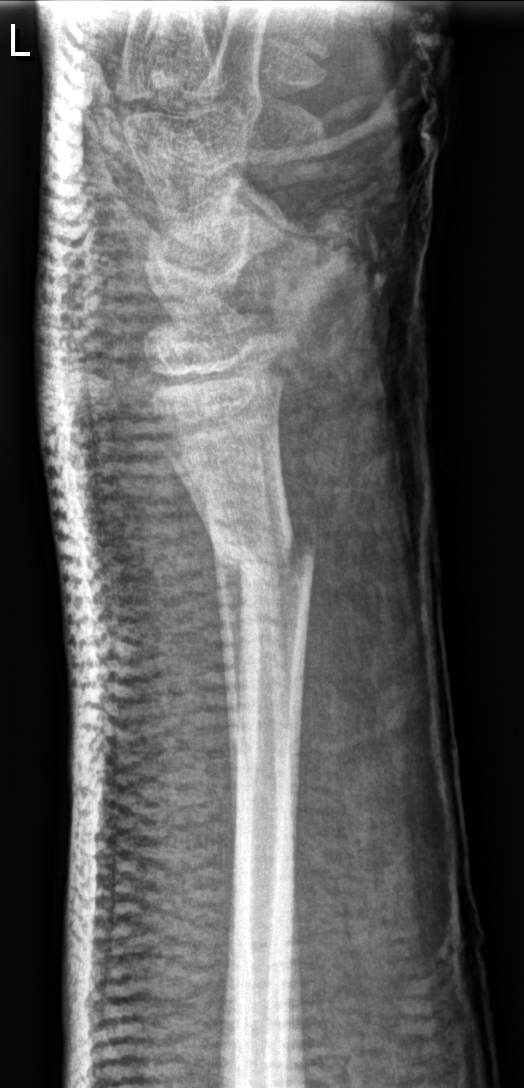

L pediatric wrist radiograph | lateral | in cast
One Fx at 212,527,319,586. Fracture classified AO/OTA 23r-M/3.1; 23u-M/2.1.